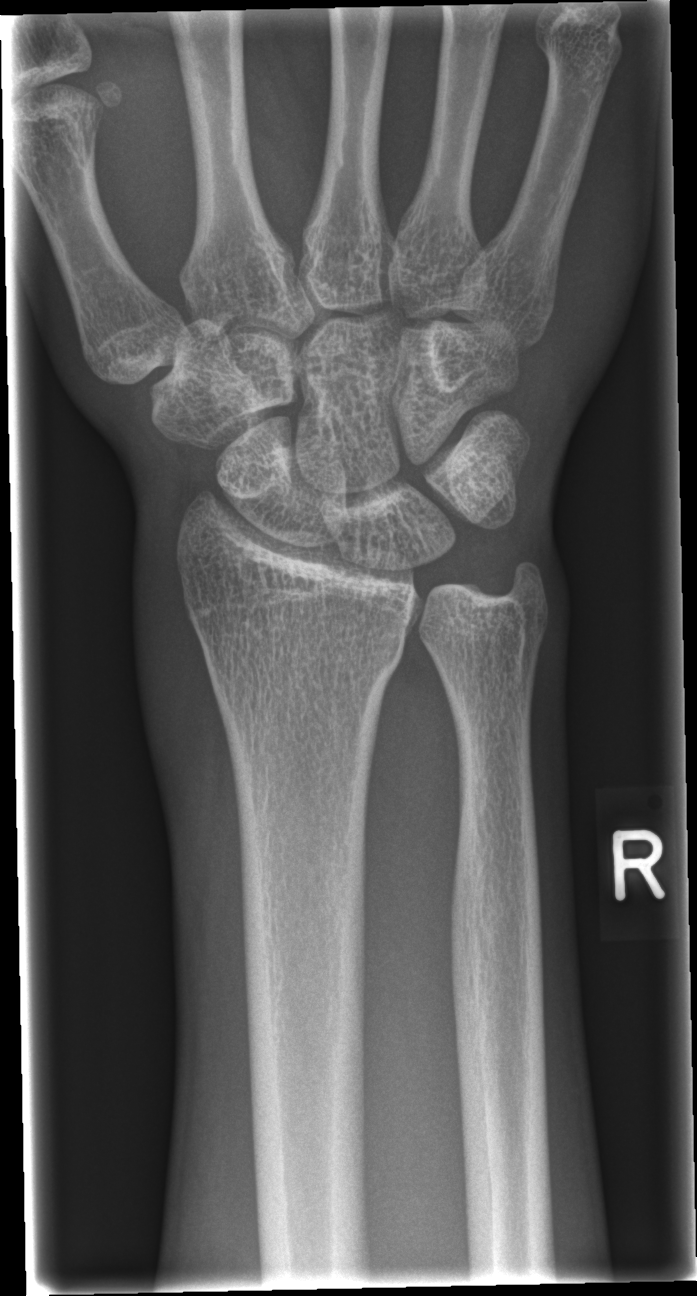
Rt plain radiograph of the wrist · PA/AP
FINDINGS — (boxes as x1,y1,x2,y2 (top-left / bottom-right, pixel units)) Fx present but not clearly seen in this view. Soft-tissue finding — bbox(122, 481, 227, 873).